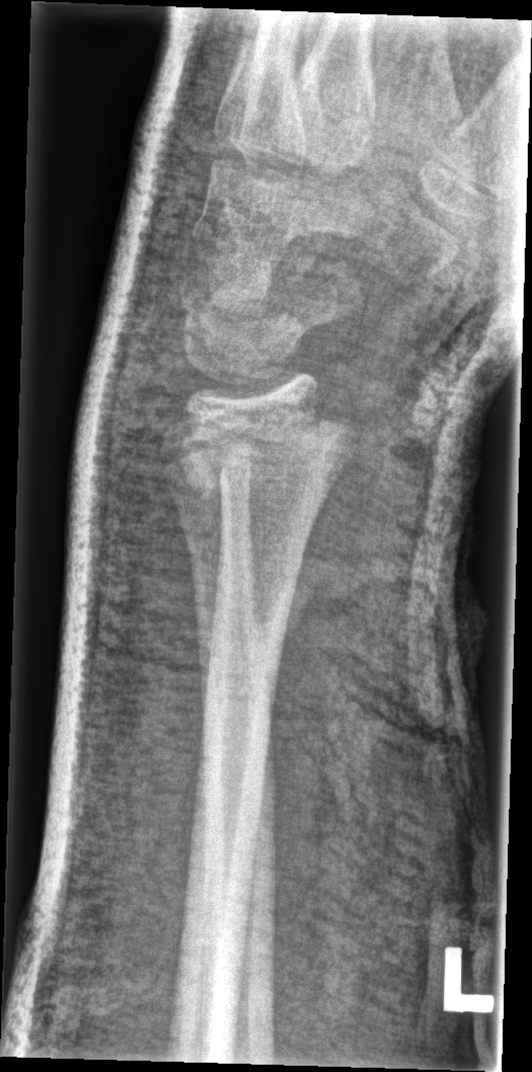

Left wrist XR | lateral.
Bone fracture: [171, 404, 361, 503].